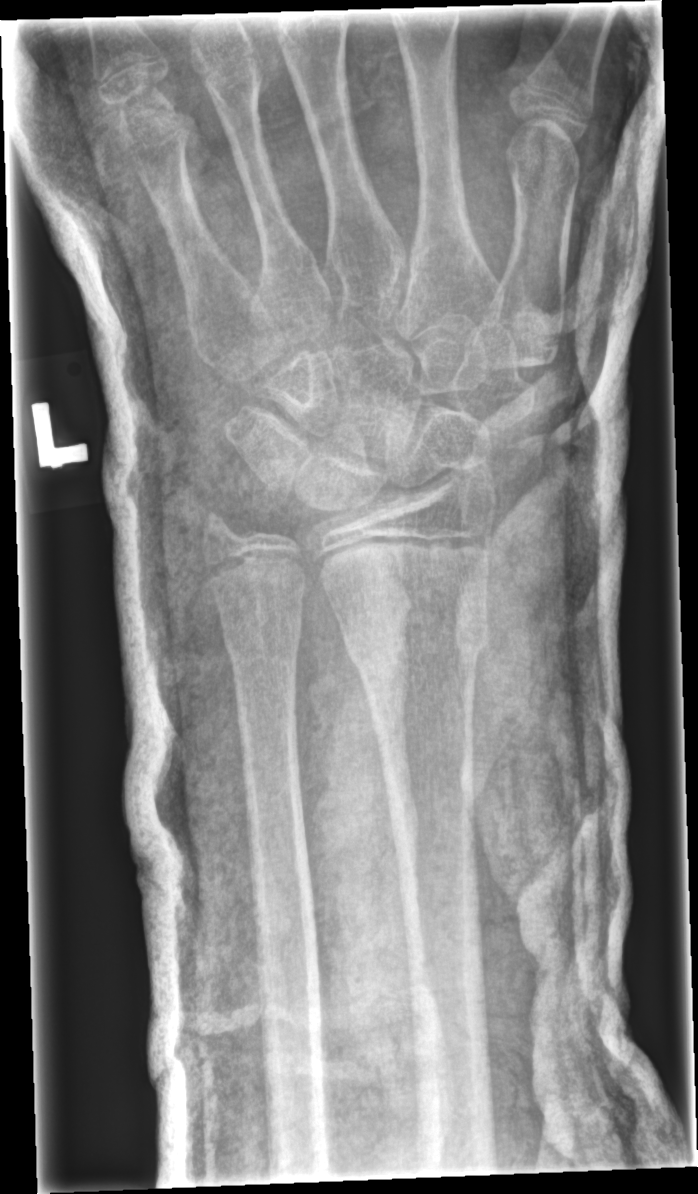

Left pediatric wrist radiograph · AP projection · female, 12.4 yo.
Fracture: [x1=338, y1=601, x2=490, y2=679] [x1=222, y1=605, x2=307, y2=684].